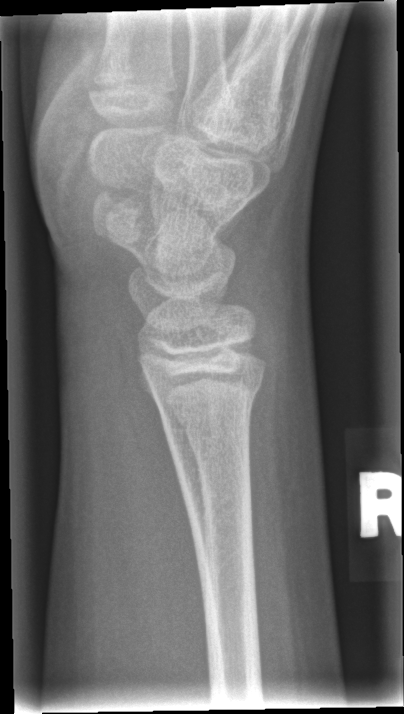
Lat projection; right wrist pediatric wrist radiograph; 10.3-year-old girl; initial study.
FINDINGS — AO code 23r-M/2.1. One fracture at [154, 371, 267, 426].